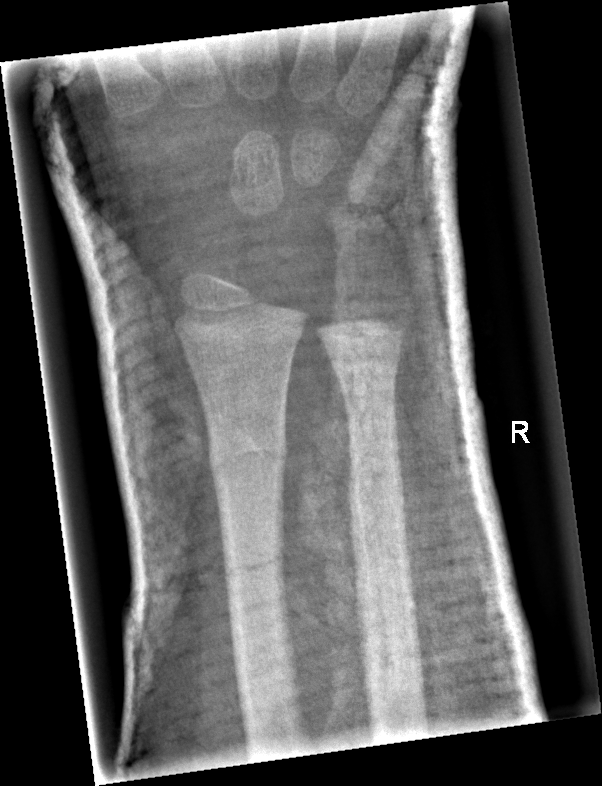
Right wrist plain film | posteroanterior | 3.4y M | cast present | 602 x 786 px:
* AO/OTA classification: 23r-M/3.1; 23u-M/2.1.
* Bone fracture: [x1=206, y1=429, x2=290, y2=482] [x1=326, y1=339, x2=406, y2=387].